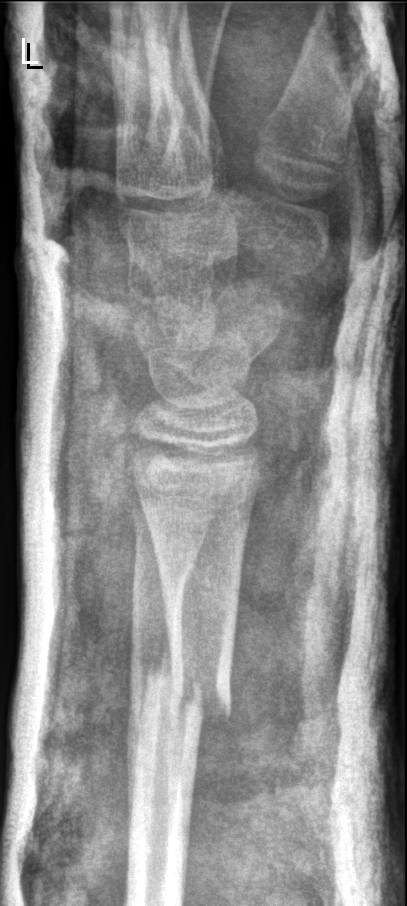 Lateral view; L wrist XR; girl, 9.8 yo; cast present.
(pixel coordinates, top-left origin, xyxy)
bone fracture = 134,646,236,730; 129,557,198,605